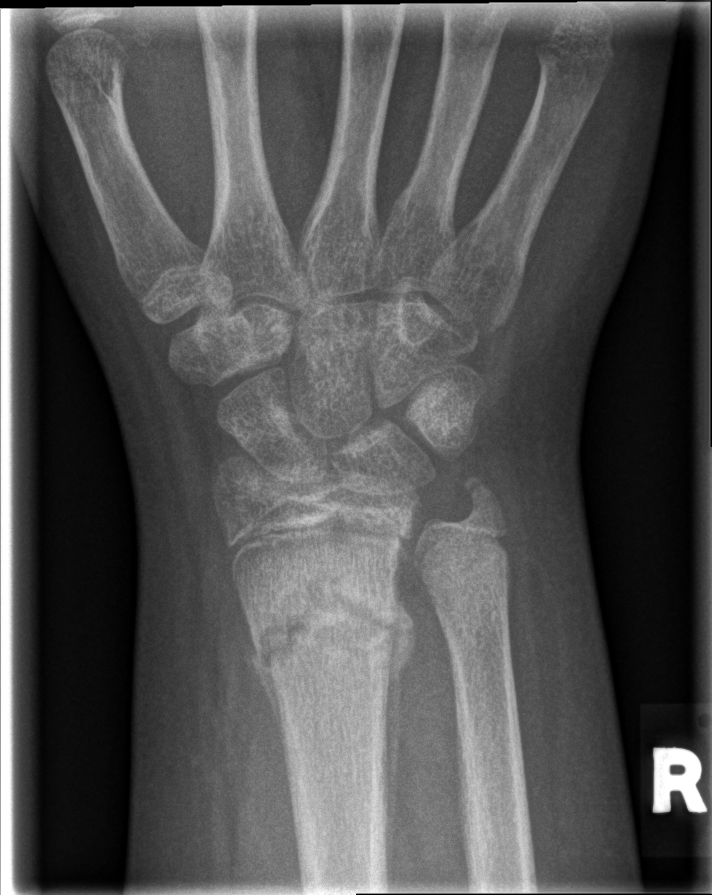
AP projection, R wrist plain film, age 13.1 y, female, detector: Siemens, 712x895.
FINDINGS: (pixel coordinates, top-left origin, xyxy) Periosteal thickening identified at (384, 574, 415, 888); (252, 634, 283, 748). Osteopenic. Fractures — (242, 565, 403, 682), (420, 542, 512, 630), (454, 469, 507, 521). AO/OTA classification: 23r-M/3.1; 23u-M/2.1; 23u-E/7.